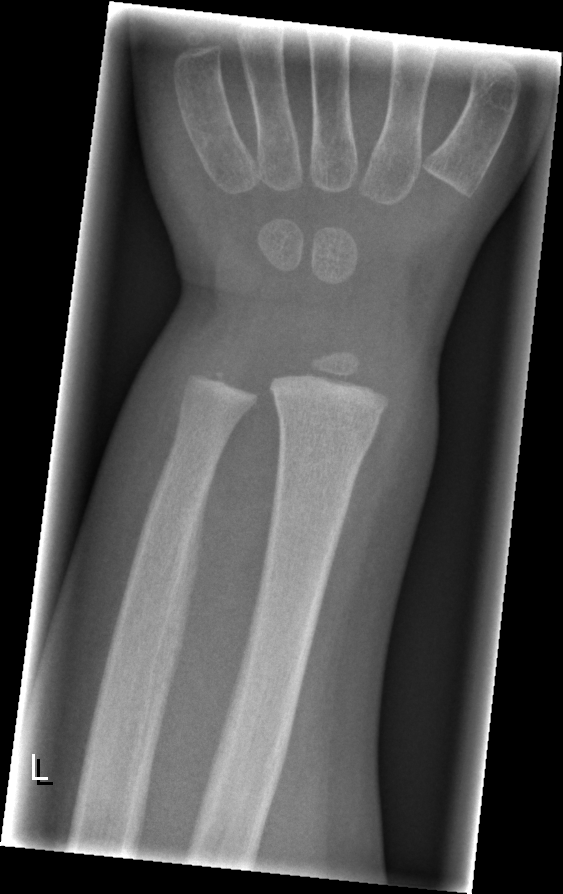

Posteroanterior view; left wrist plain film; 2.9y M:
• Coordinates are [x1, y1, x2, y2] in image pixels.
• One fracture at 271,392,386,457.